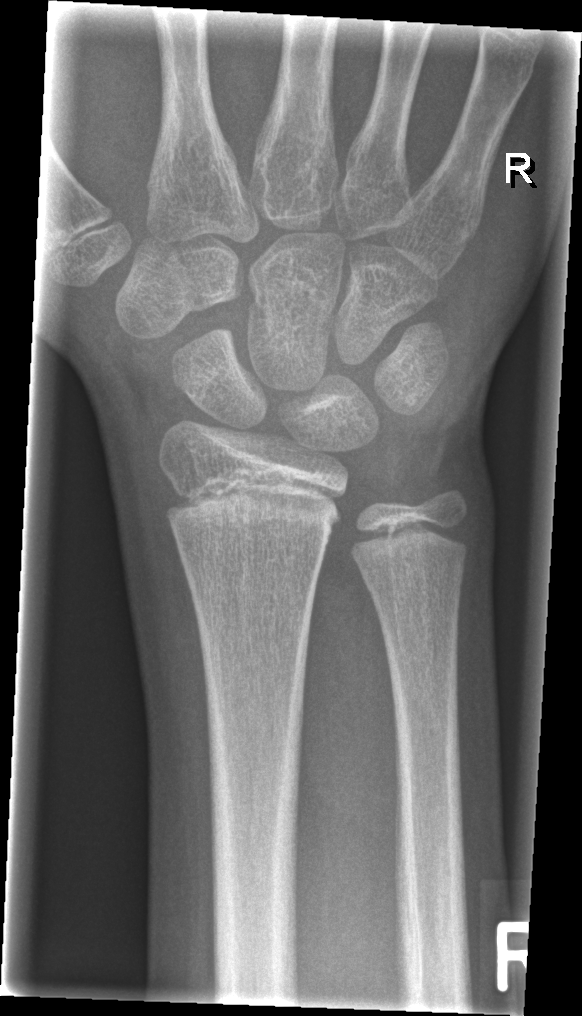

PA view · right pediatric wrist radiograph · age 10.4 y, boy.
{
  "fracture": "none labeled"
}